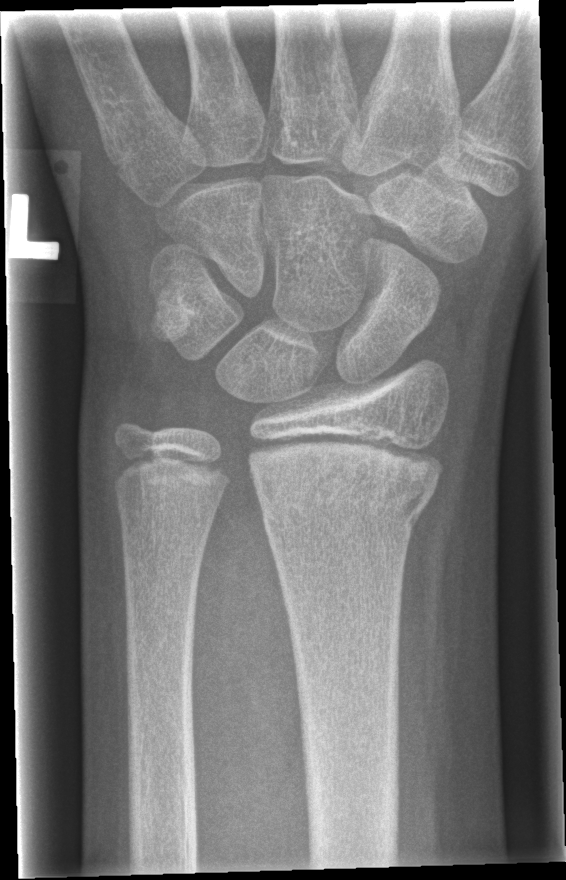 L wrist X-ray, PA, 11.3-year-old boy, acquired on Siemens, 566 by 880 pixels
Findings: (boxes as x1,y1,x2,y2 (top-left / bottom-right, pixel units)) Fracture: (left=256, top=451, right=445, bottom=541). AO/OTA classification: 23r-M/2.1.